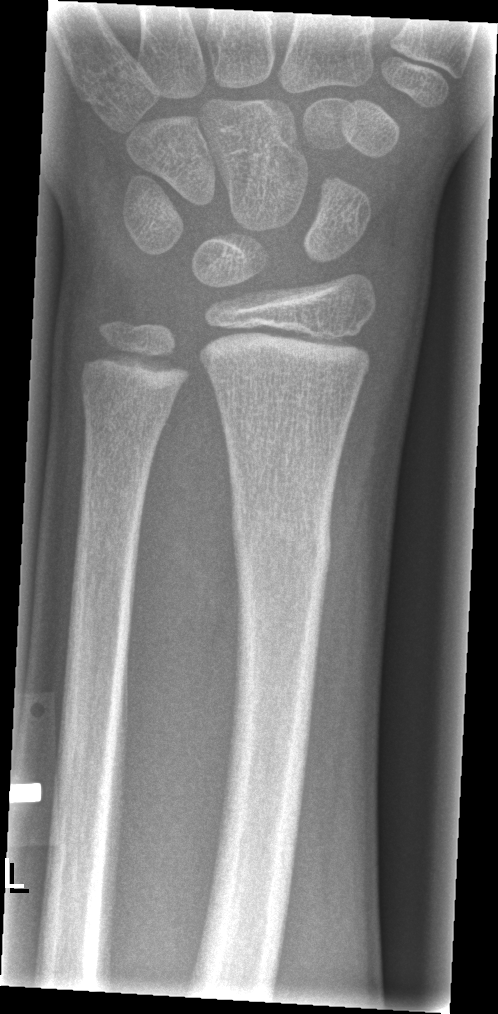 Posteroanterior; left wrist XR; index exam:
AO classification: 23-M/2.1
Fracture: 2 @ 228,505,337,587 | 76,375,179,432